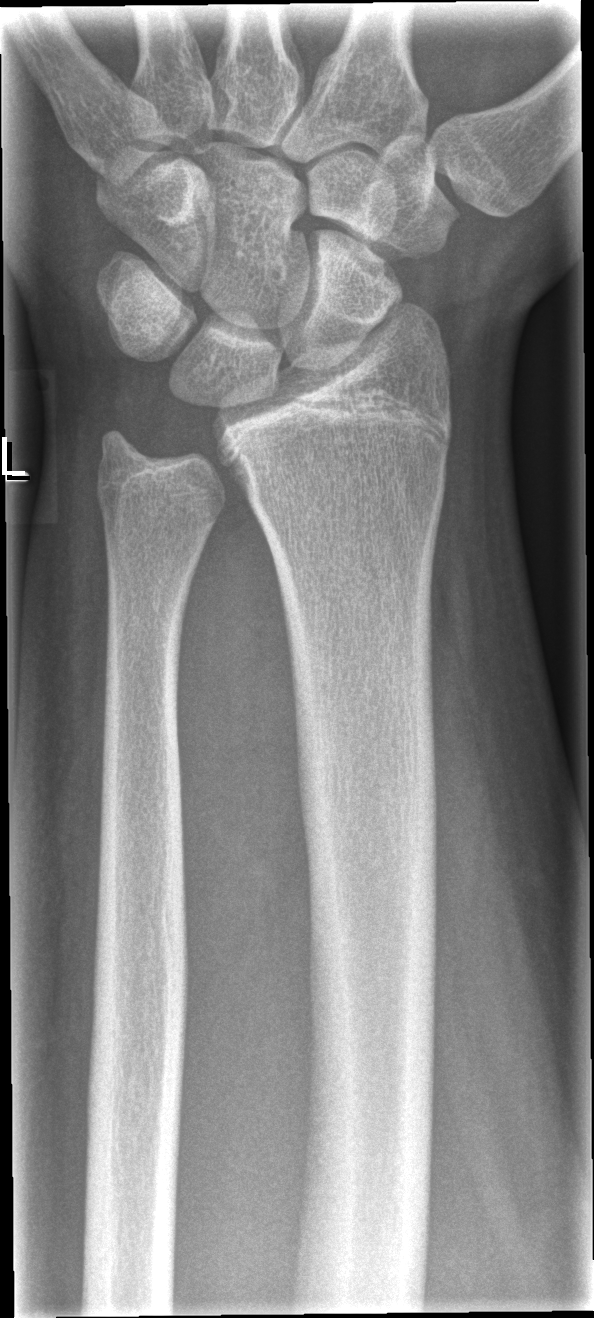
Left wrist plain radiograph of the wrist · age 15.8 y, boy.
{"fracture": "none labeled"}